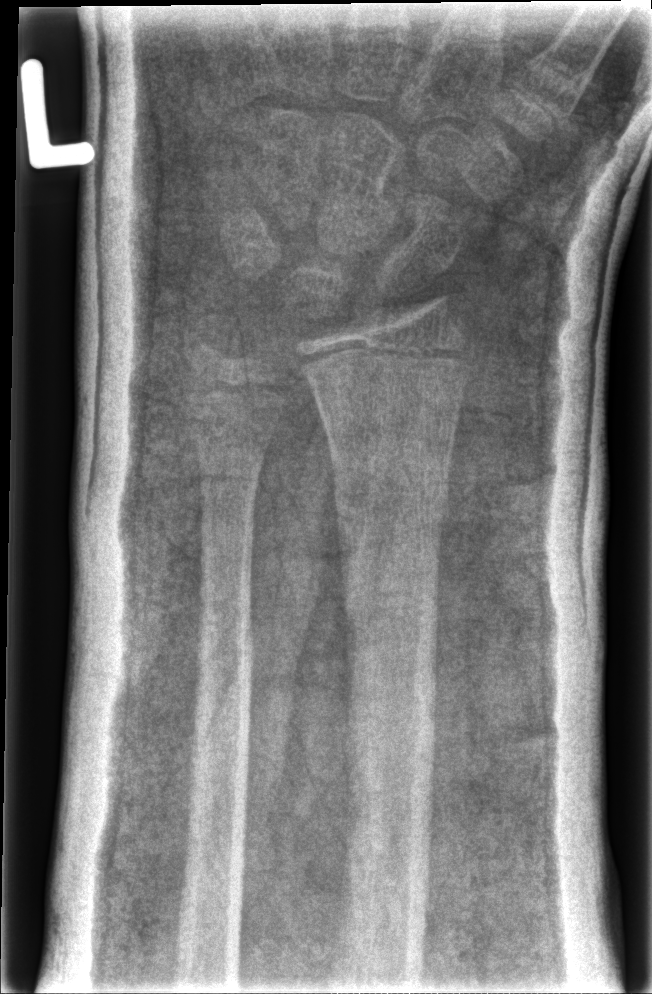

Lt plain radiograph of the wrist, frontal, age 9.8 y, male:
(pixel coordinates, top-left origin, xyxy)
Q: What is the AO/OTA classification?
A: Fracture classified AO/OTA 23r-M/3.1; 23u-M/2.1
Q: Any fracture seen?
A: Bone fracture identified at (330, 469, 455, 543)